Lat view · L wrist XR · image 77.3 mm wide · image size 537x908:
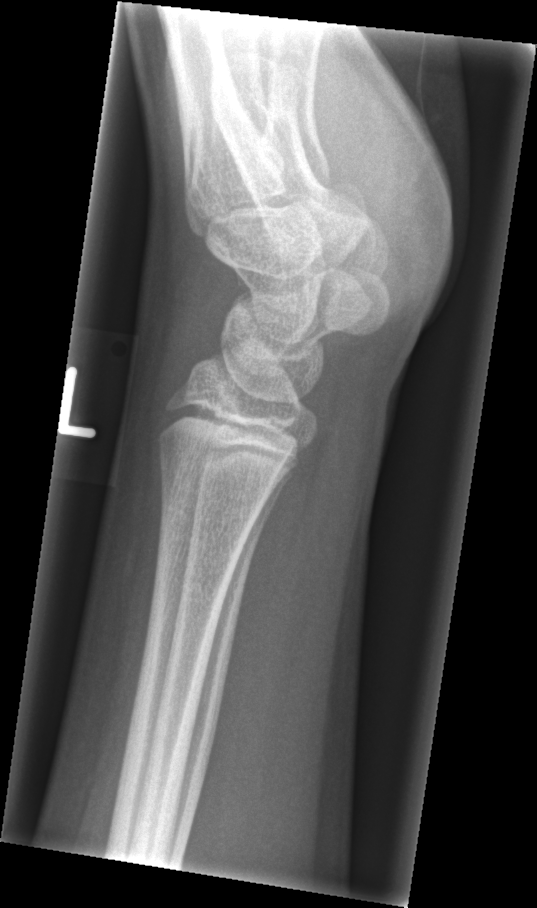 bone fracture = none labeled